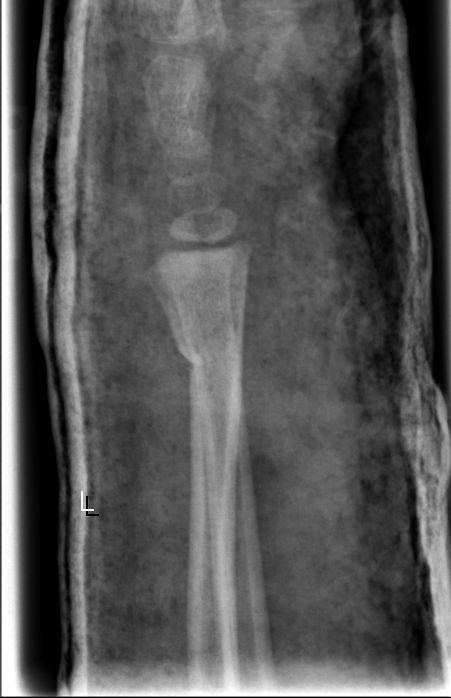 Left wrist XR; lat projection:
{
  "fracture": "[171, 329, 247, 399]",
  "ao": "23-M/2.1"
}